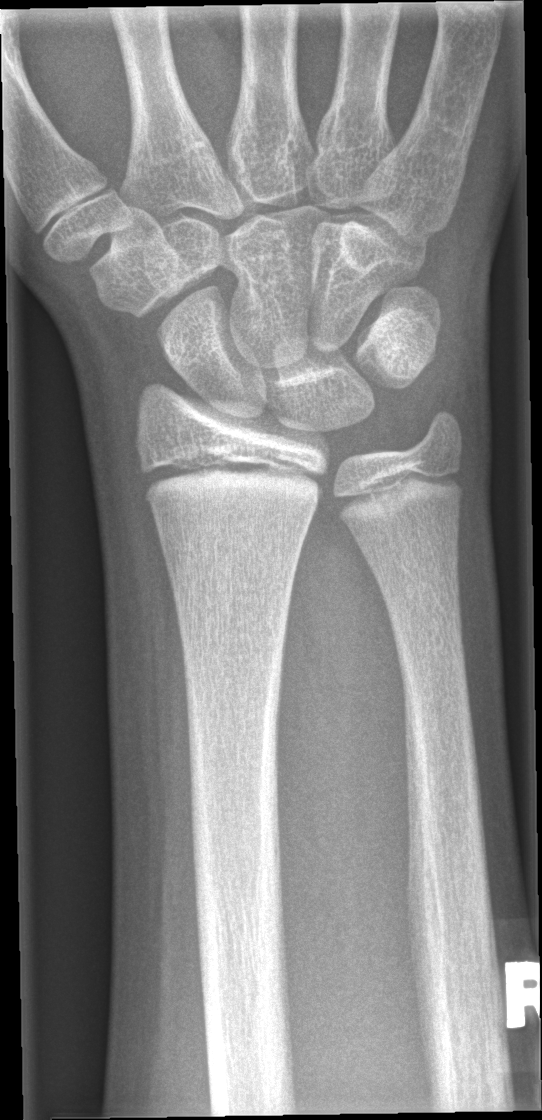

Rt wrist plain film; frontal; 13.2-year-old boy; initial study; findings marked uncertain by the reading radiologist; 542x1120:
Fx: none.